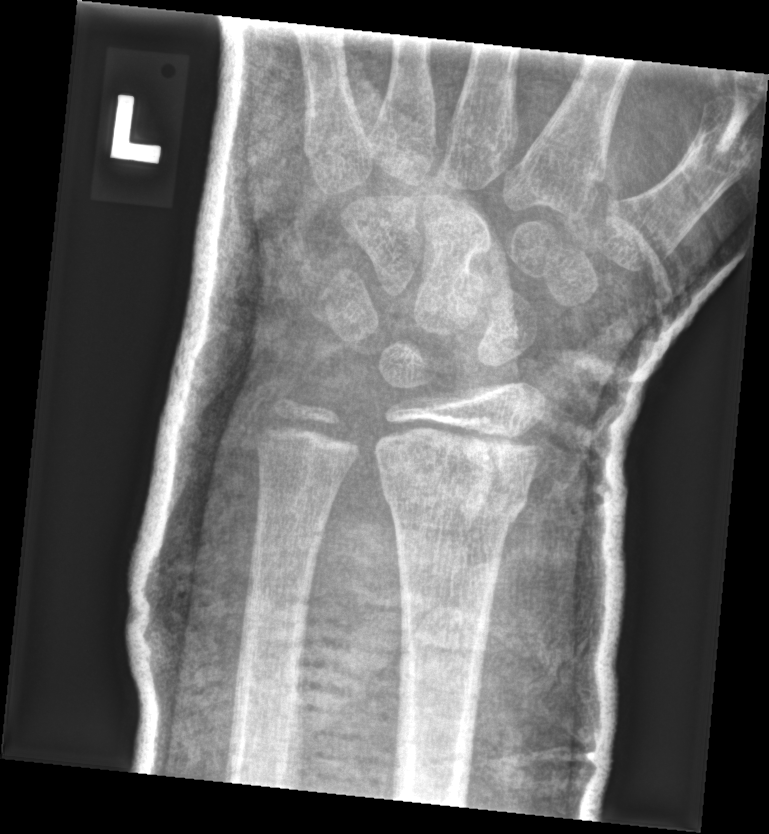 Left wrist radiograph · AP projection · 9.8-year-old male · cast in situ —
  fracture: 376,437,537,527